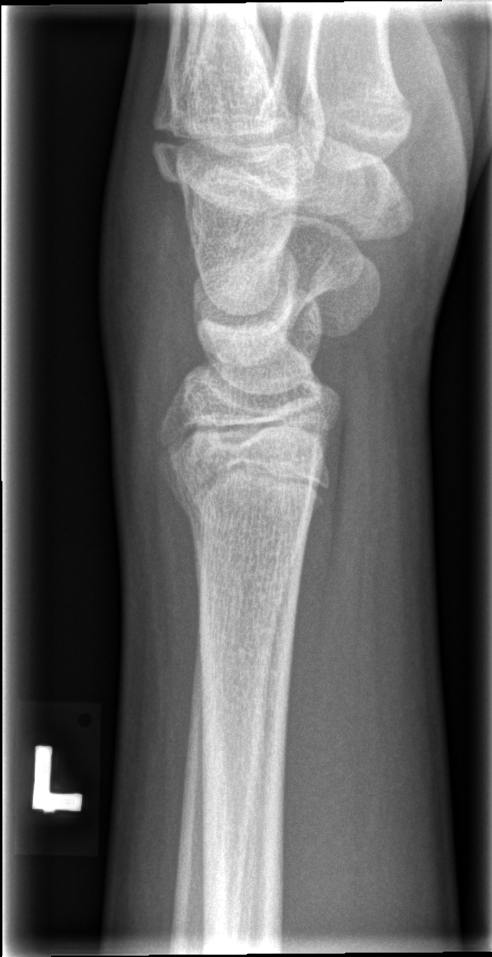

Lateral view | left wrist radiograph | Siemens | 492x957:
FINDINGS — (coordinates are [x1, y1, x2, y2] in image pixels) AO code 23r-M/2.1. Fracture: <164,463>-<319,557>. Soft tissue abnormality — <92,144>-<201,429>.